PA projection · Lt wrist XR · follow-up study · image 102.0 mm wide · 708 by 1047 pixels.
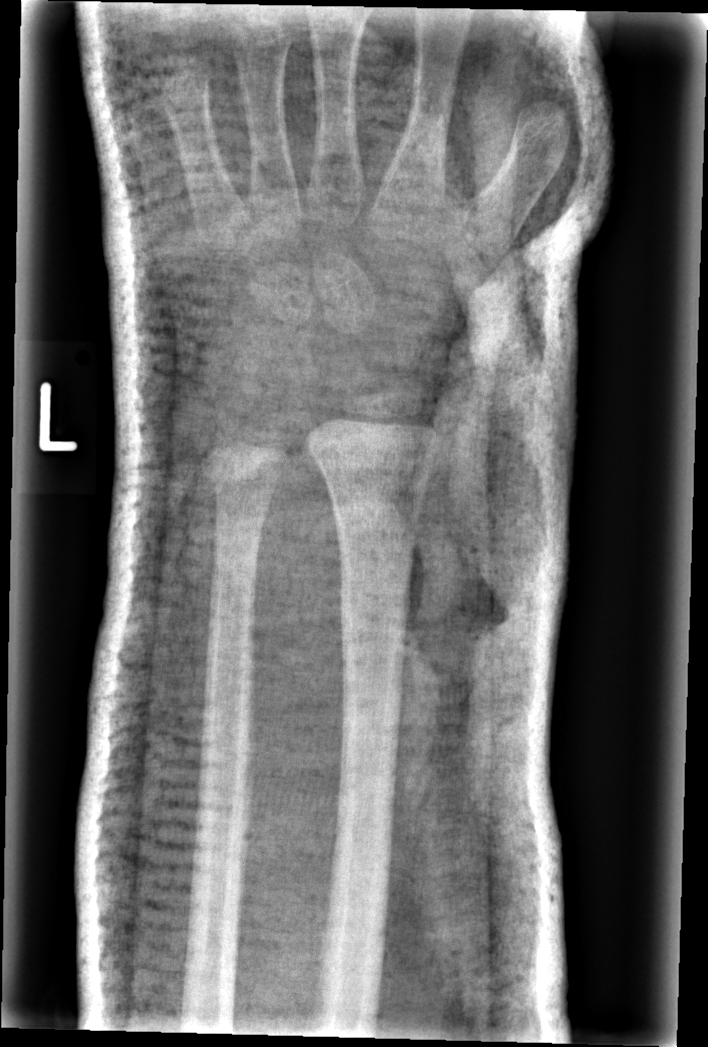
Bounding boxes in image-pixel xyxy. One Fx at (left=334, top=593, right=415, bottom=669). AO/OTA classification: 23r-M/3.1.